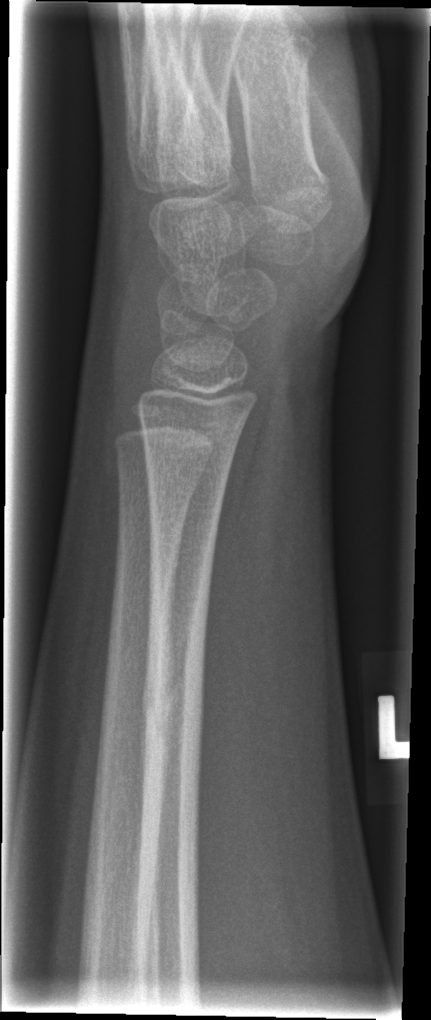 L wrist X-ray, lat view, 7.7-year-old girl, acquired on Siemens.
• Fx: bbox(138, 663, 213, 775).